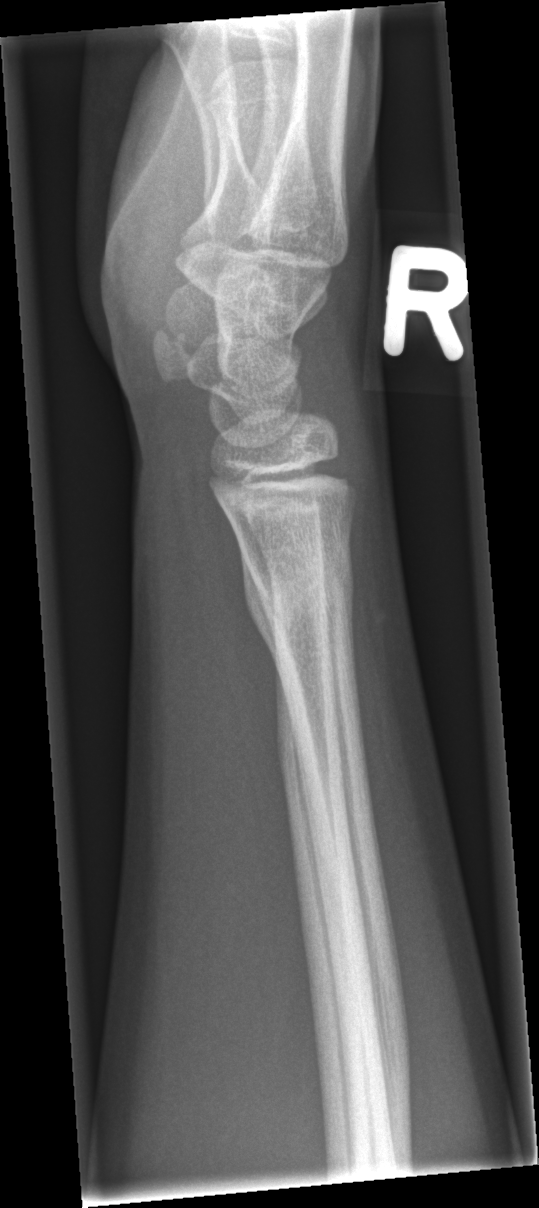 Lat; R pediatric wrist radiograph; subsequent exam; 539 by 1208 pixels.
FINDINGS — Fracture classified AO/OTA 23r-M/2.1. One Fx at (236, 539, 356, 640). Periosteal reaction identified at (242, 545, 281, 678).